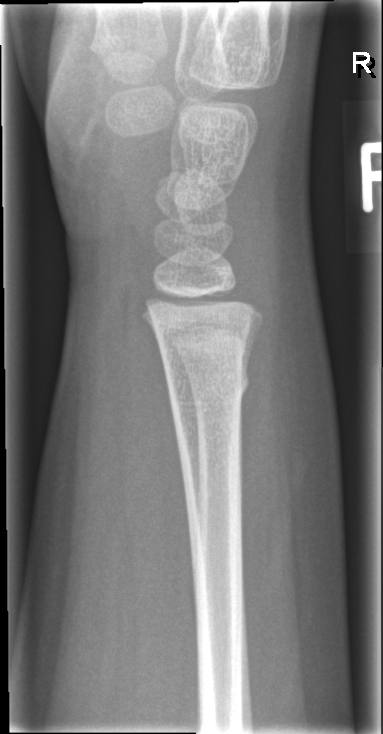
Lateral projection · R plain radiograph of the wrist · 7.3y M.
Q: Any fracture seen?
A: One bone fracture at 161,357,255,409
Q: AO code?
A: AO/OTA classification: 23r-M/2.1